Lateral projection | right wrist X-ray.
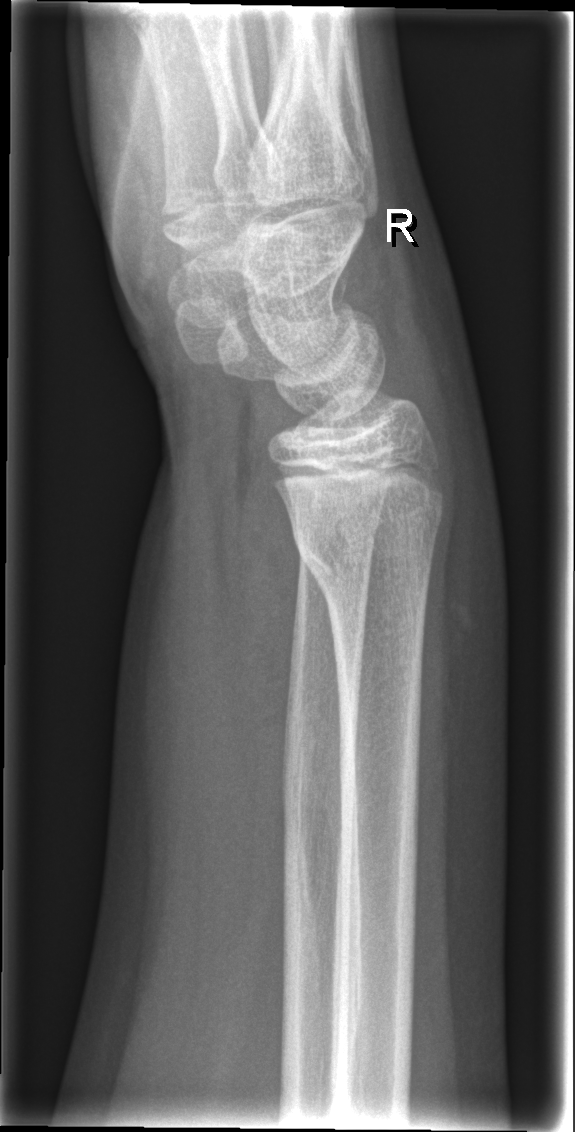 • Fracture — [287, 502, 447, 600].
• AO/OTA classification: 23r-M/2.1.
• Pronator quadratus fat-pad sign: [227, 480, 310, 806].